Right wrist plain film, lat view, follow-up, detector: Siemens, 517x864:
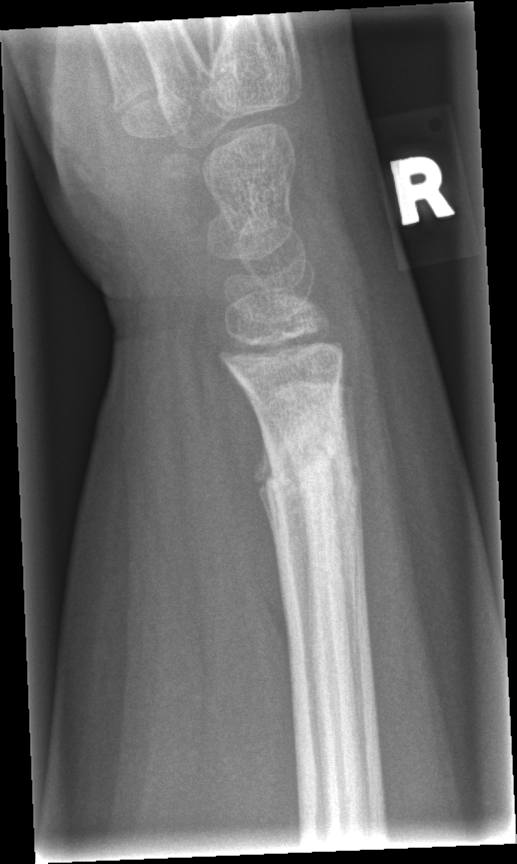 Boxes as x1,y1,x2,y2 (top-left / bottom-right, pixel units). Fracture classified AO/OTA 23r-M/3.1; 23u-M/2.1. Periosteal reaction: (253, 424, 283, 574). Bone fracture — (252, 421, 364, 524). Decreased bone density (osteopenia).